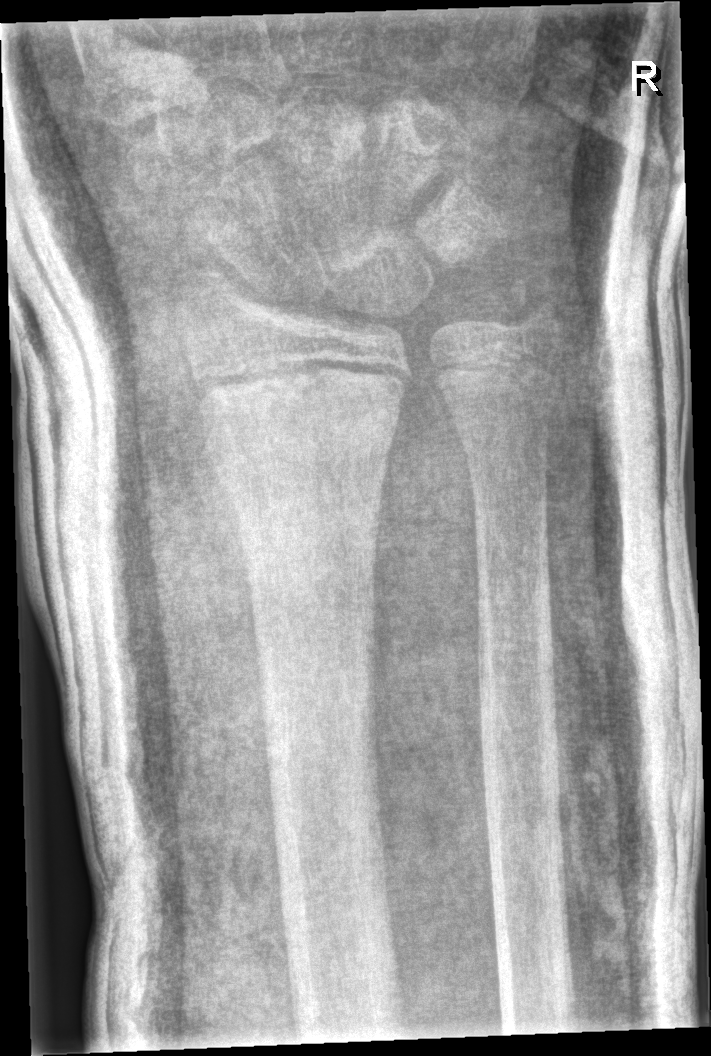
R plain radiograph of the wrist · frontal projection.
Boxes as x1,y1,x2,y2 (top-left / bottom-right, pixel units).
Fracture classified AO/OTA 23r-M/3.1; 23u-E/7.
Bone fracture identified at <500,272>-<570,352>.